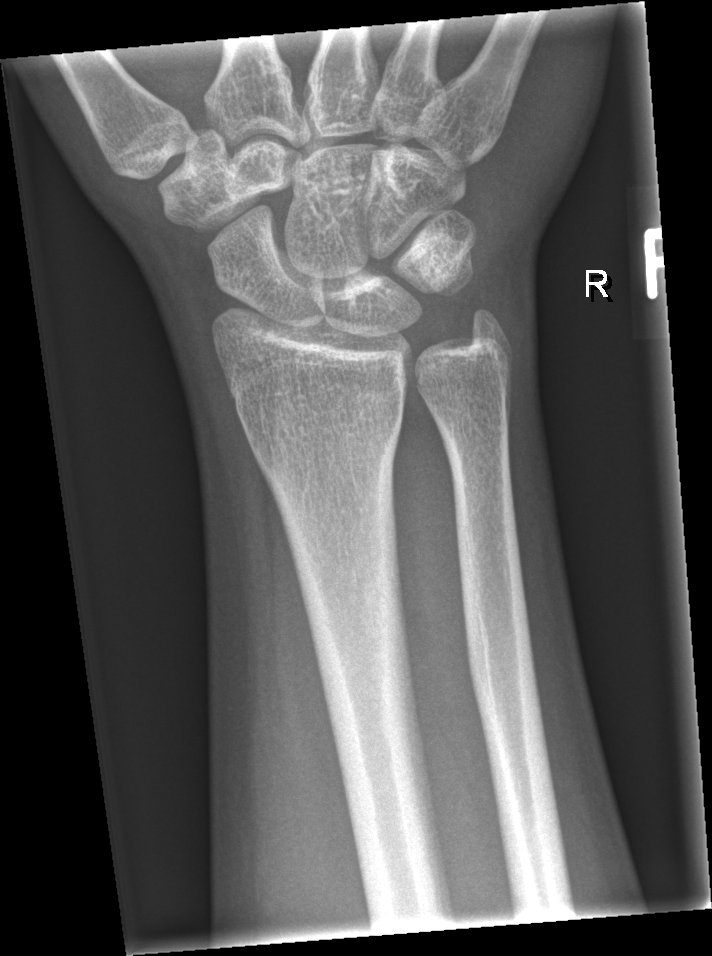

Posteroanterior; Rt wrist XR; 17.6y F; 712x956 —
{"fracture": "none labeled"}